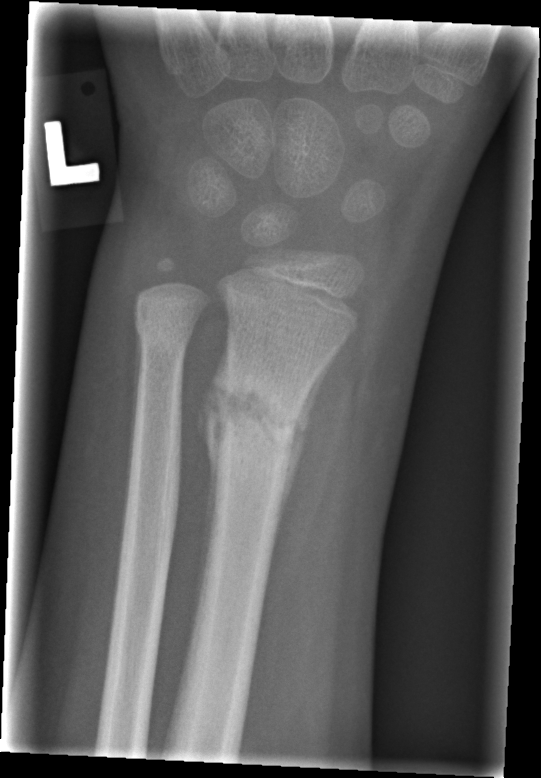
PA view, Lt wrist XR, pediatric patient (female, age 5.6):
Bone fracture = 2 @ [x1=201, y1=355, x2=312, y2=491]; [x1=130, y1=303, x2=201, y2=360]
Periosteal new bone = [x1=274, y1=343, x2=342, y2=543], [x1=198, y1=342, x2=229, y2=627], [x1=120, y1=323, x2=143, y2=577]